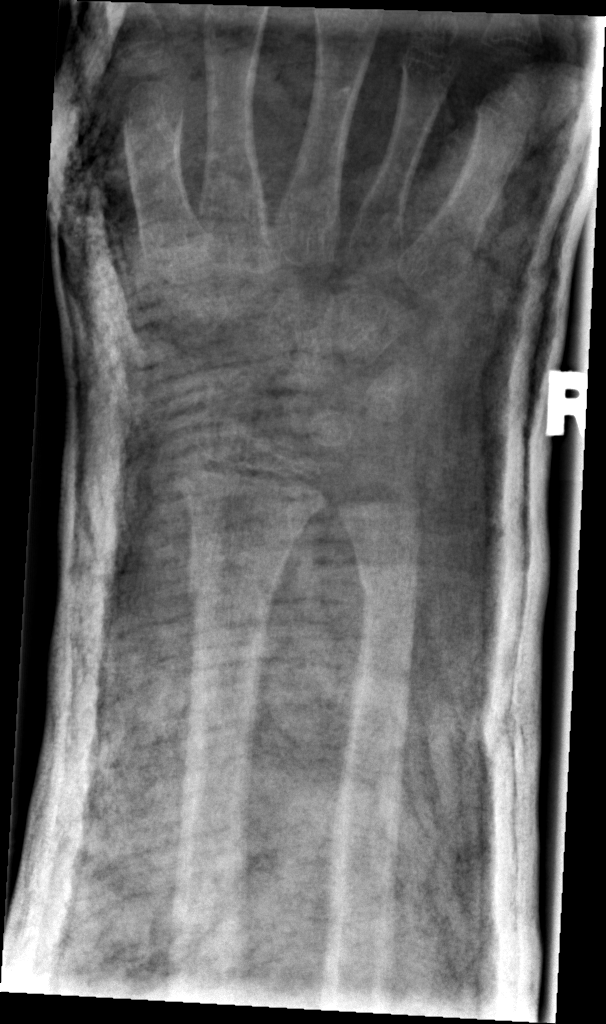

Rt wrist XR, PA/AP view, pediatric patient (female, age 5.6), in cast, detector: Siemens
Findings: (coordinates are [x1, y1, x2, y2] in image pixels) Fractures — [179, 559, 287, 620]; [350, 554, 422, 617]. AO/OTA classification: 23r-M/3.1; 23u-M/2.1.